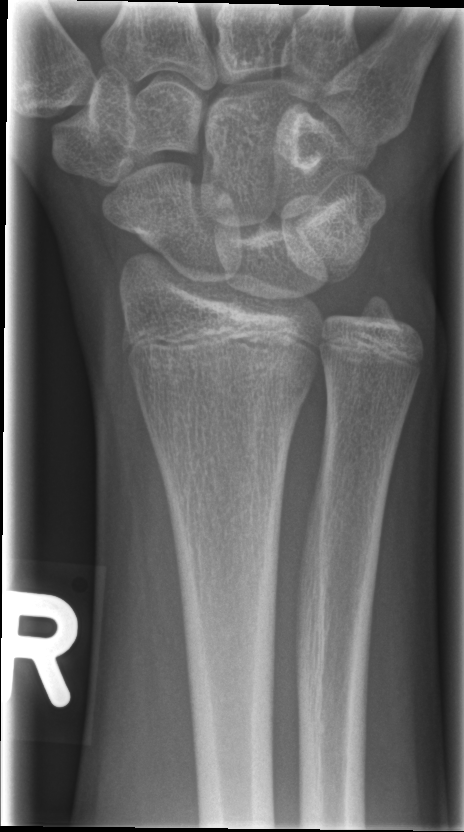
Frontal projection · right wrist pediatric wrist radiograph · age 14.7 y, female · index exam:
* No fracture annotation.